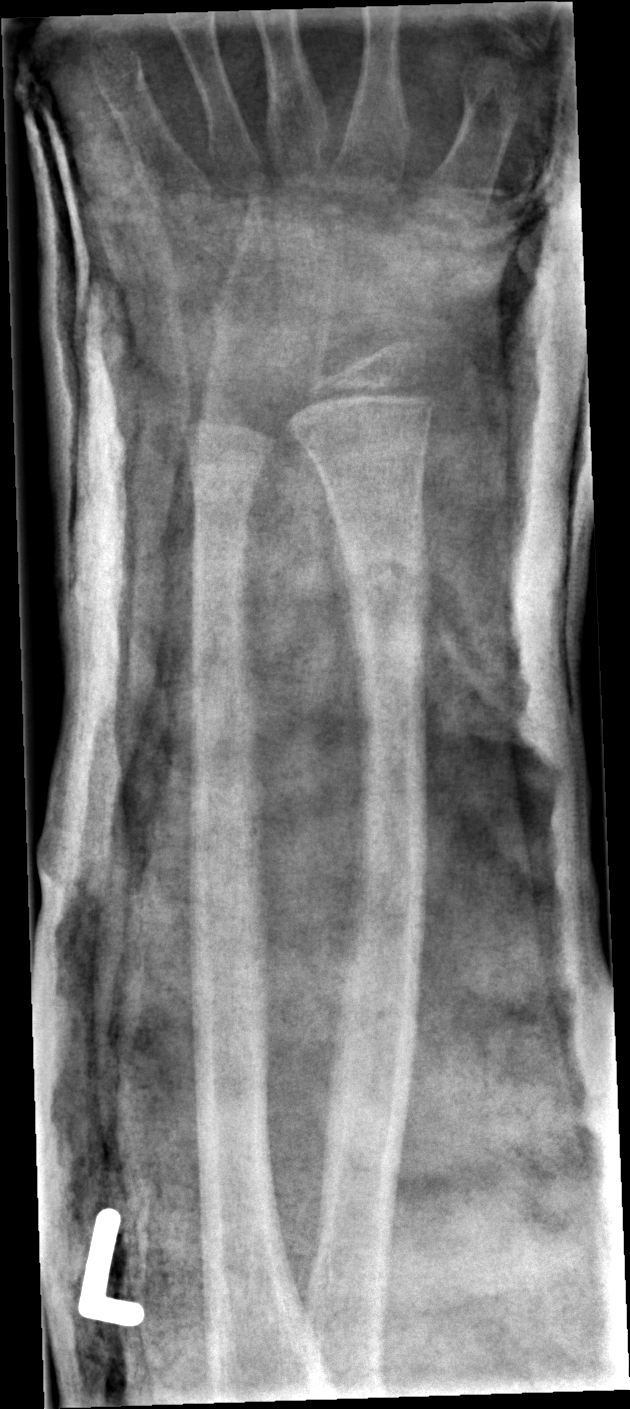

Frontal; left wrist radiograph; age 5.6 y, boy; follow-up —
Periosteal new bone — 328,500,361,701 | 419,494,432,689.
Fx — 332,525,437,619.